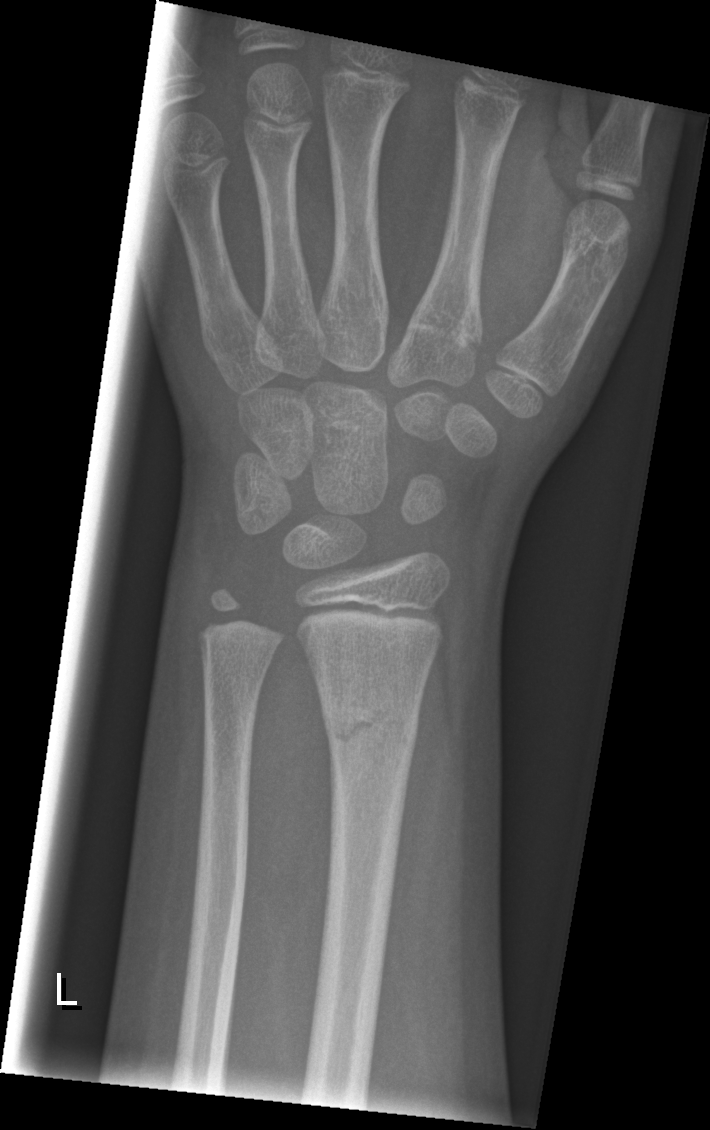 Lt plain radiograph of the wrist, frontal, 9.6-year-old male, 710 by 1130 pixels.
Boxes as x1,y1,x2,y2 (top-left / bottom-right, pixel units).
Fracture: <322,702>-<420,759>.